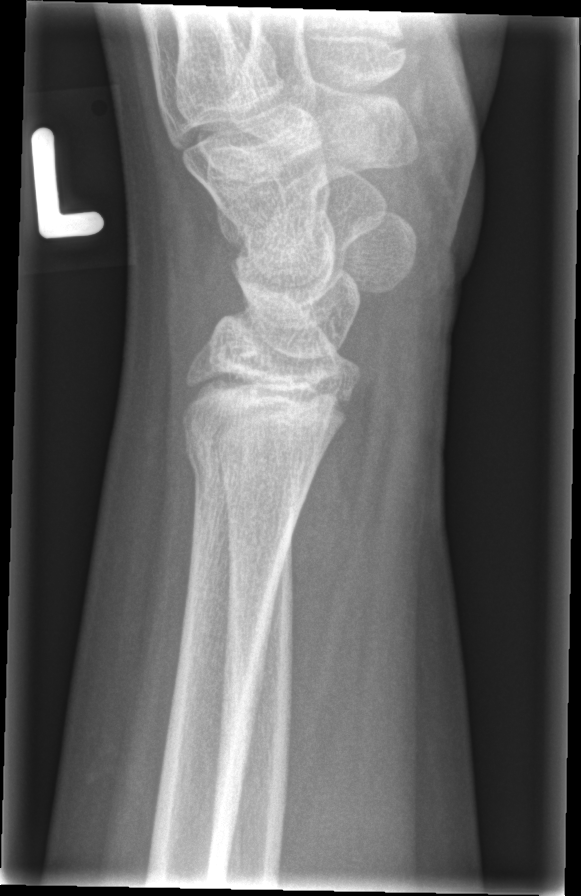
Lat view · L pediatric wrist radiograph · acquired on Siemens · image width 83.7 mm:
{
  "fracture": "1 @ 180 416 324 503",
  "pronatorsign": "289 394 375 675",
  "ao": "23r-M/2.1"
}